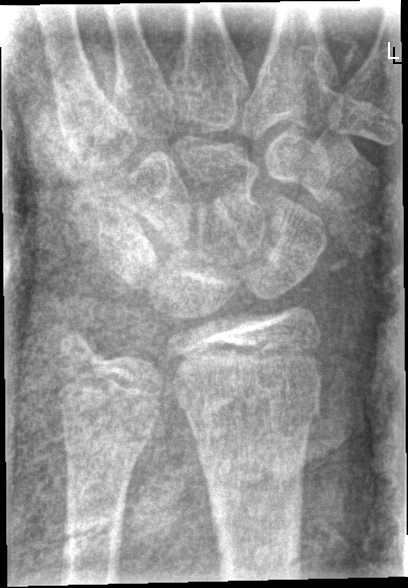

PA; L wrist X-ray; 11.6-year-old girl; imaged through cast:
Fracture = bbox(171, 351, 324, 434)